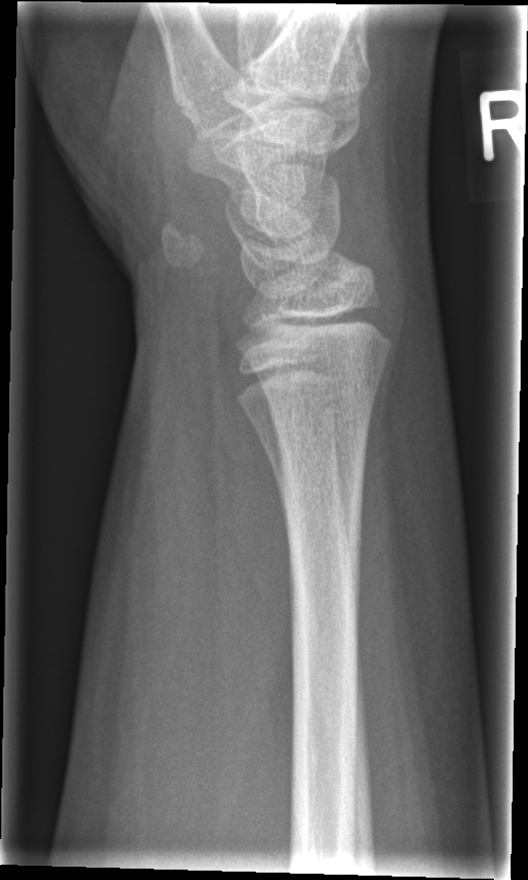
Right wrist plain film · lat · 9.8-year-old female · index exam · acquired on Siemens
Fx: none labeled